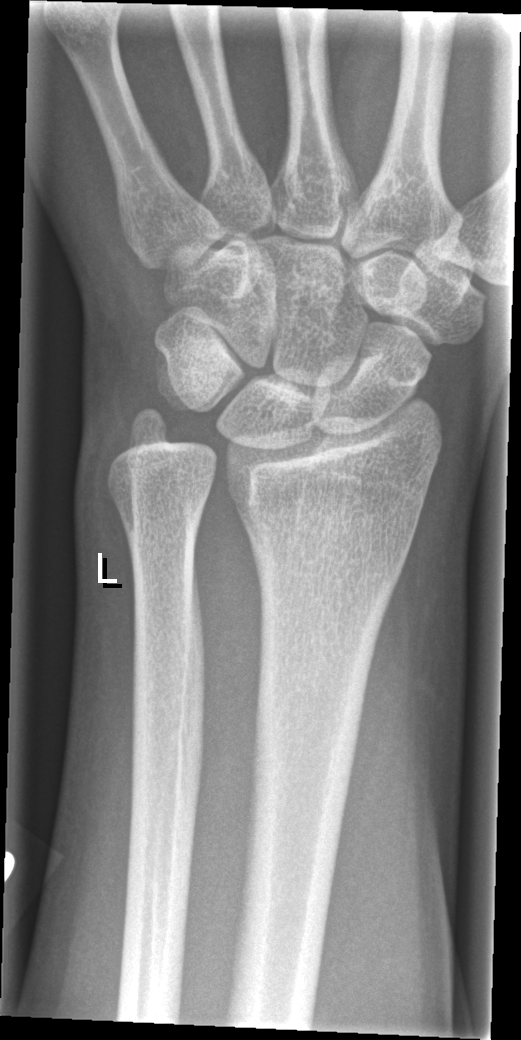 AP view | Lt plain radiograph of the wrist | Siemens.
bone fracture = none labeled